Left wrist X-ray; AP view; pediatric patient (male, age 12.9); 568 by 1175 pixels: 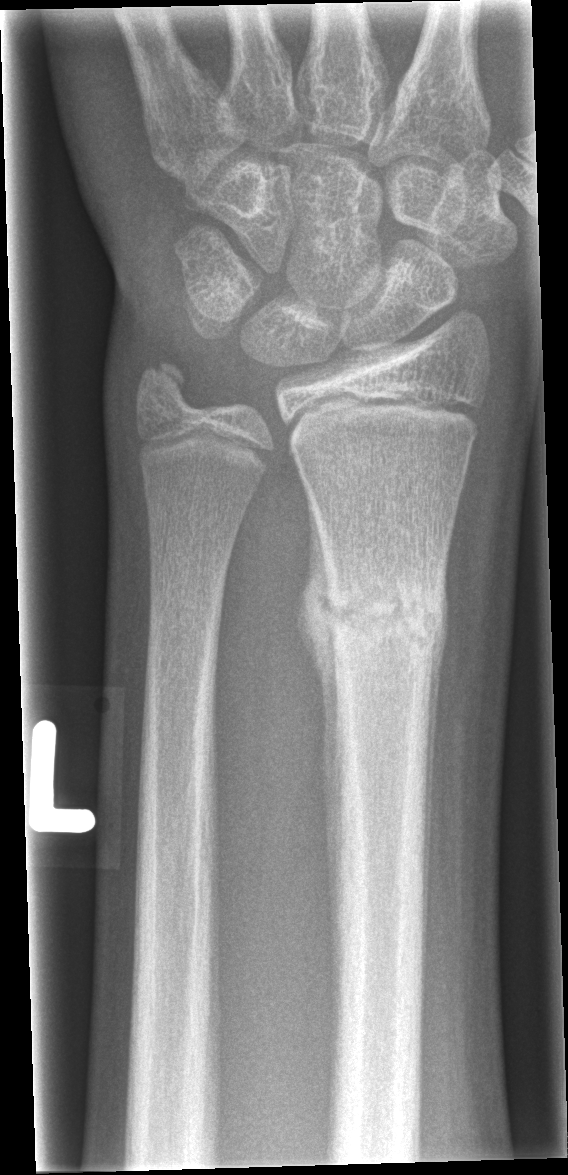
Periosteal reaction identified at 298 479 341 983; 422 537 455 1006. Bone fracture identified at 307 555 449 679 | 131 355 196 417.